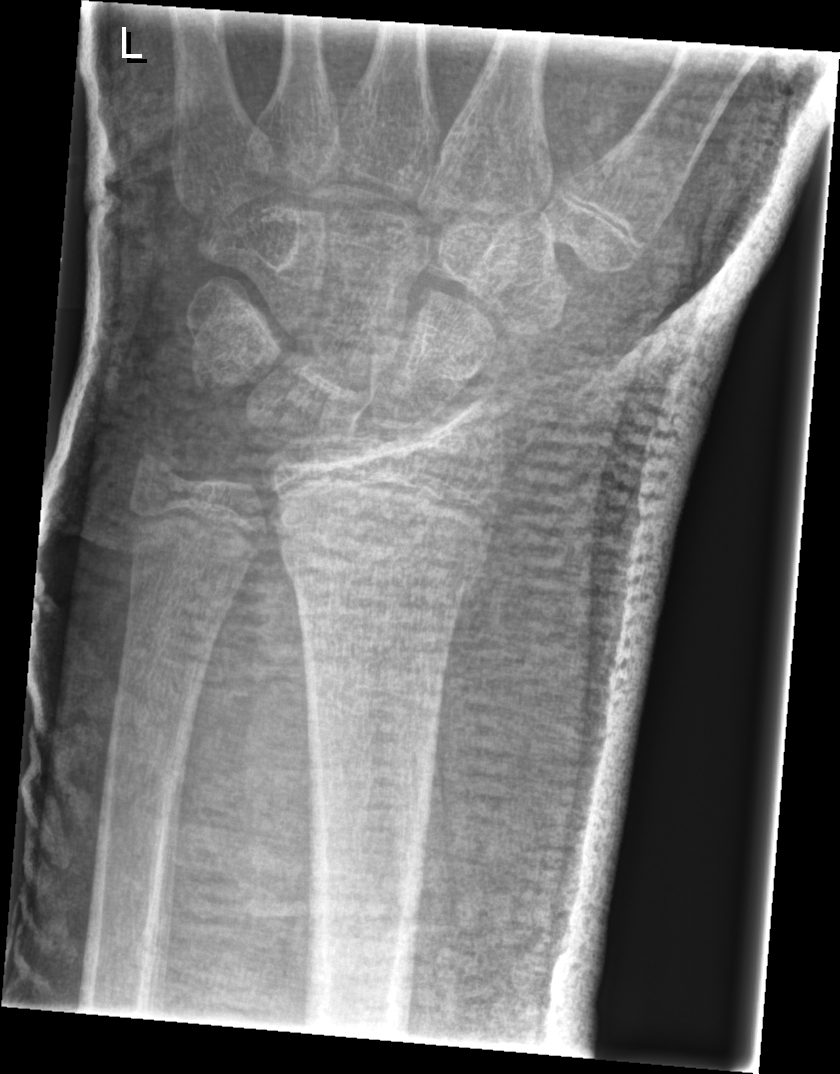
L pediatric wrist radiograph, posteroanterior projection, follow-up study, image size 840x1074
Findings: AO/OTA classification: 23r-M/3.1; 23u-E/7. Fx — 278 516 486 595
  129 427 195 496.